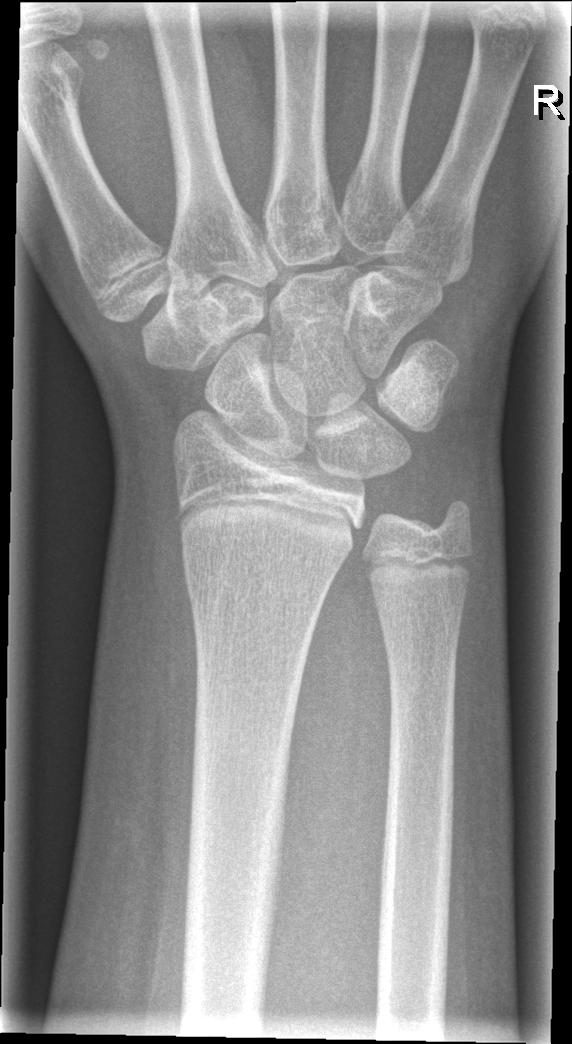
Frontal view, right wrist radiograph, pediatric patient (female, age 13)
No Fx annotated.